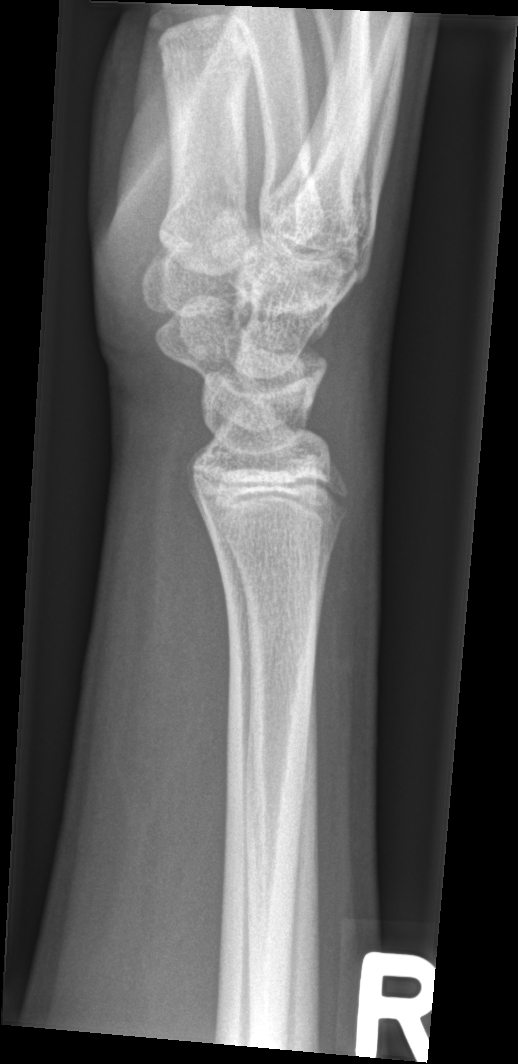
Right plain radiograph of the wrist; lateral —
AO code 72B(b). Fx present but not clearly seen in this view.